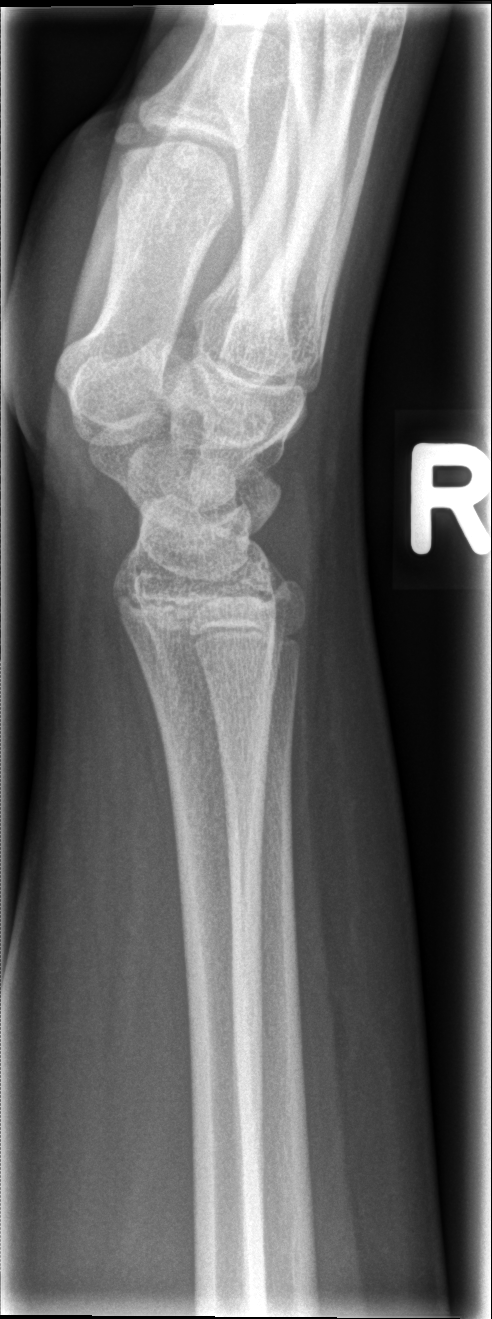
Lateral | Rt plain radiograph of the wrist | presentation radiograph —
* Fx: none.